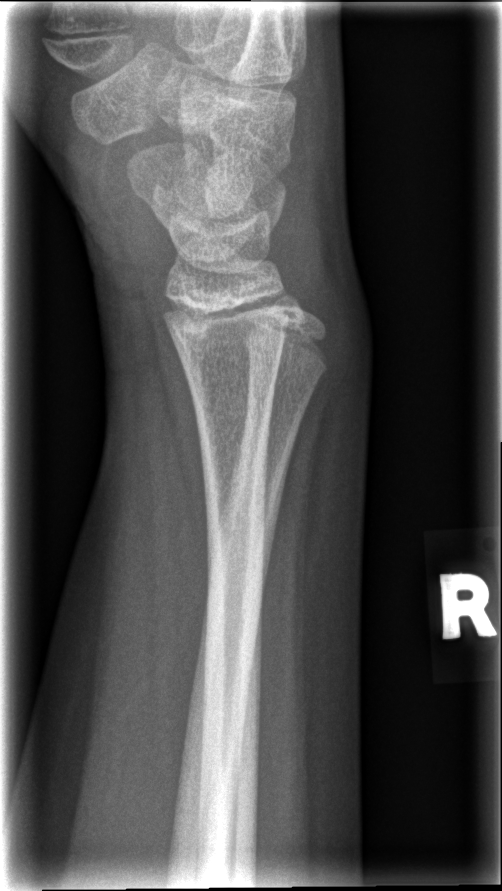
Lateral projection, R wrist XR, 11y F, initial study —
  # pixel coordinates, top-left origin, xyxy
  boneanomaly: 1 @ 229,245,341,442
  fracture: none labeled